Right wrist pediatric wrist radiograph, posteroanterior, age 16.4 y, boy, follow-up study, in cast —

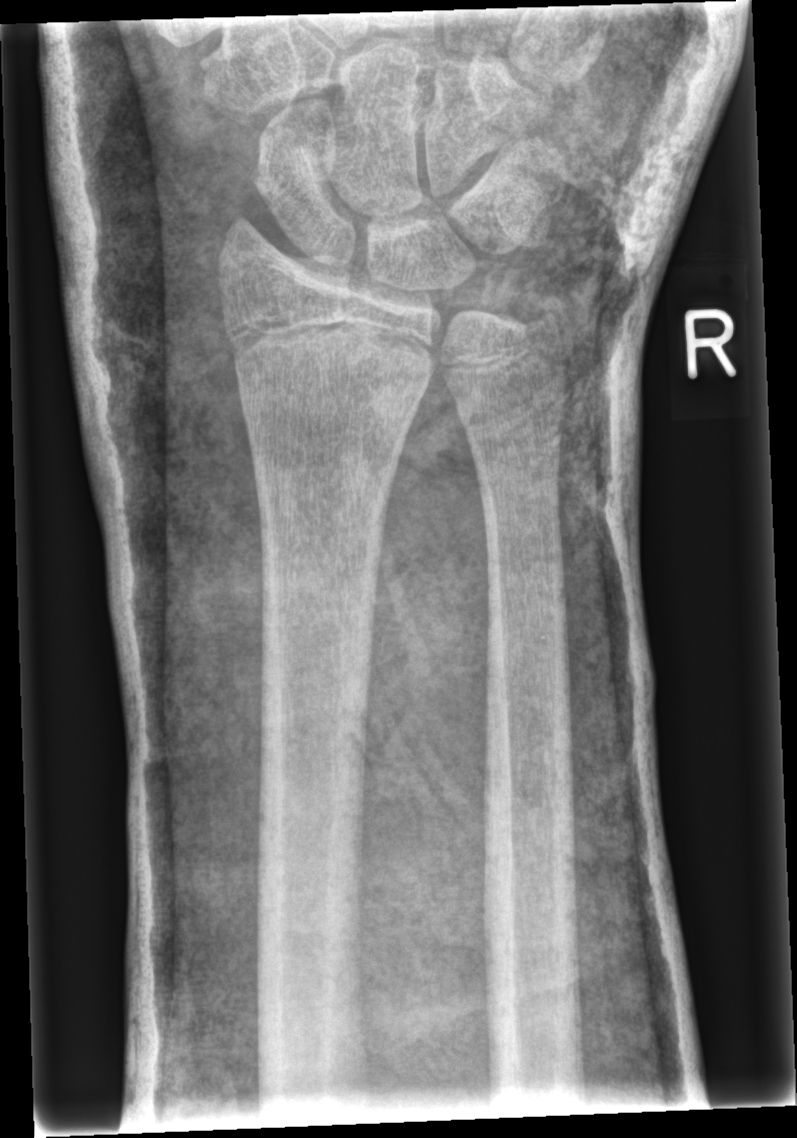 • No Fx annotated.